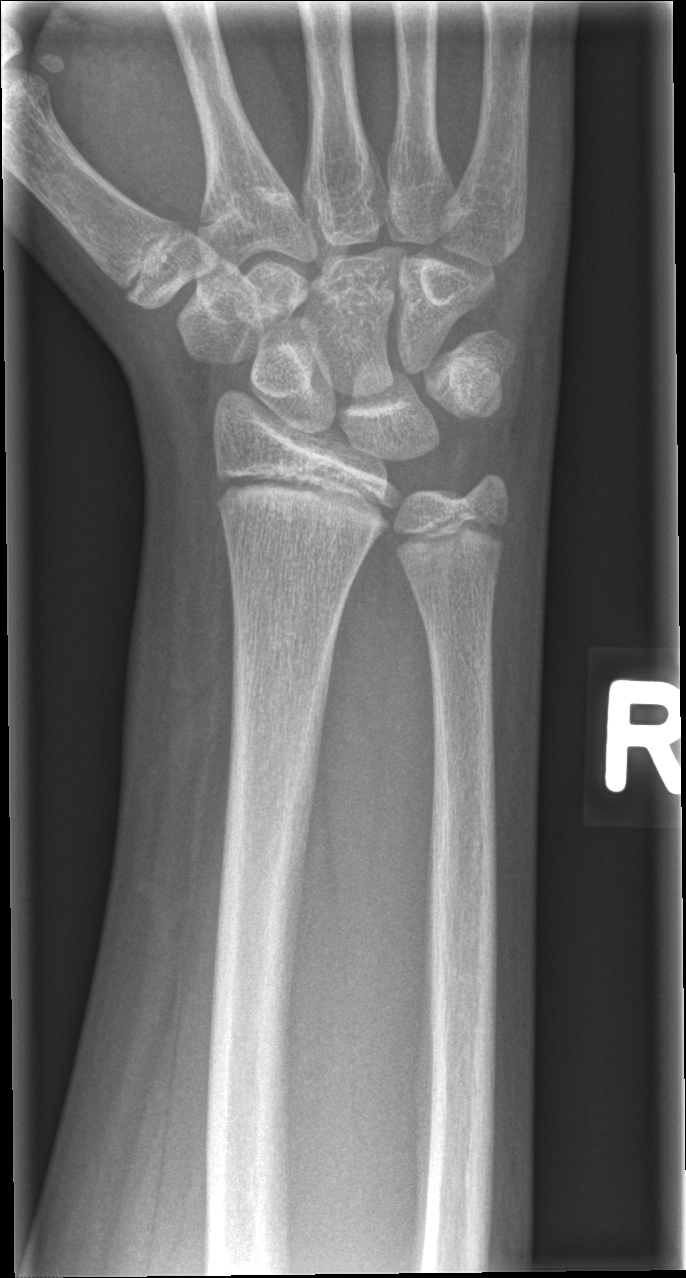 Rt pediatric wrist radiograph · PA view · female, 12 yo · image width 98.8 mm:
fracture = none labeled